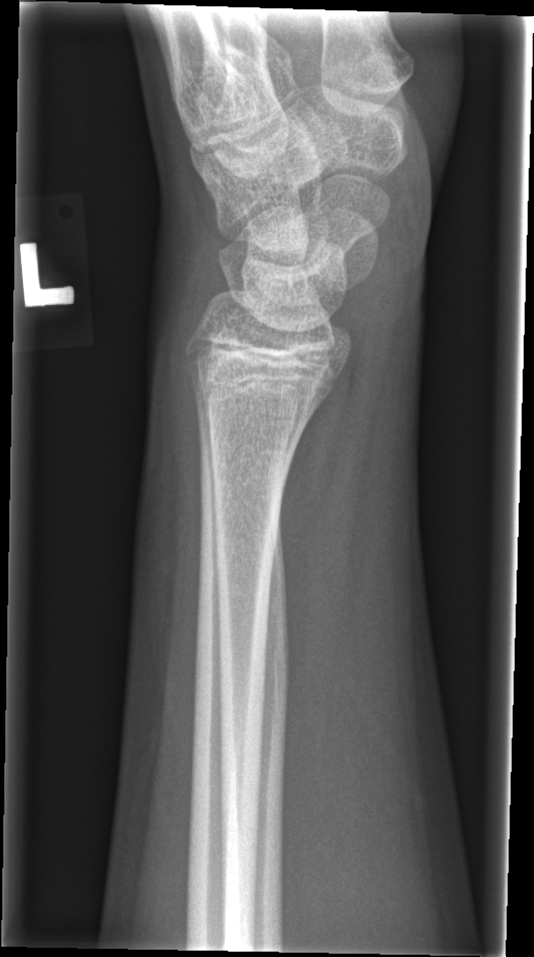 Lt wrist XR · lateral view.
Fracture = none labeled